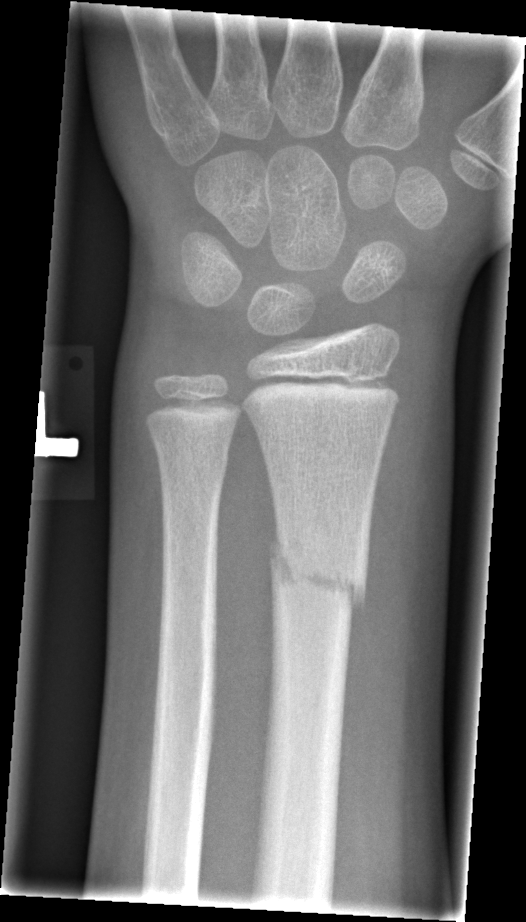

AP | left wrist radiograph | age 8 y, male
(bounding boxes in image-pixel xyxy)
Bone fracture: bbox(265, 532, 369, 624), bbox(155, 436, 231, 489)